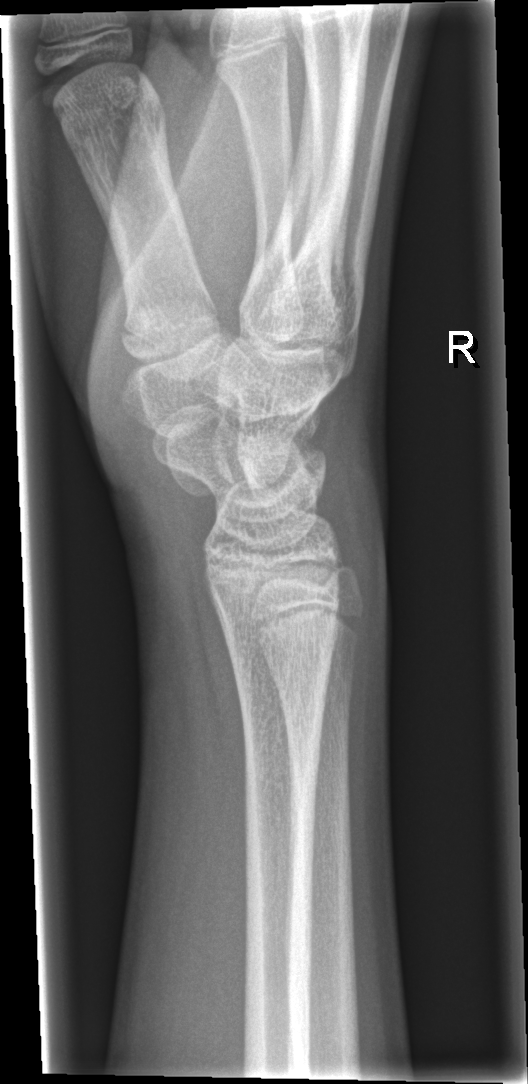 Rt wrist XR · lat projection · image 76.0 mm wide:
Fx: none labeled